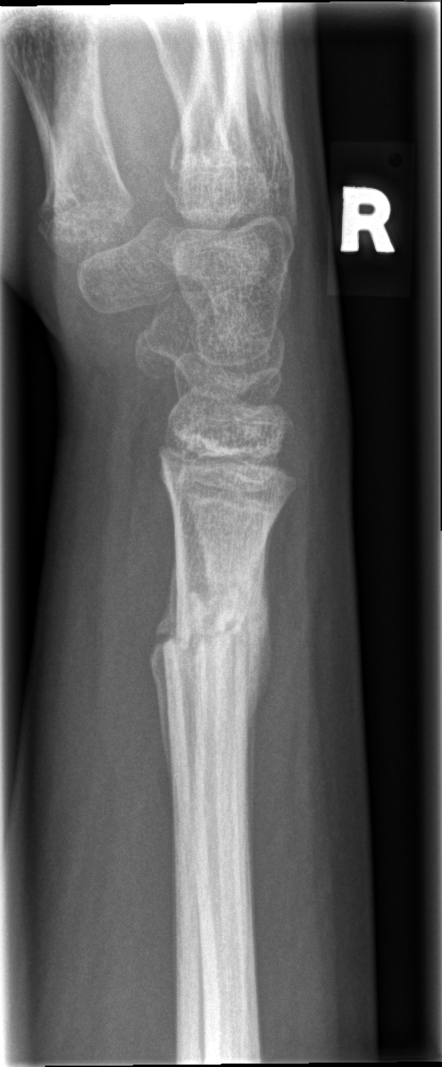
Rt wrist XR | lateral | age 10 y, male
Boxes as x1,y1,x2,y2 (top-left / bottom-right, pixel units).
Fracture — <154,579>-<266,678>.
Periosteal new bone — <245,523>-<276,858>; <148,547>-<183,801>.
AO code 23-M/3.1.